Lt wrist radiograph · lat view · 10.7y M · subsequent exam · cast present · image size 666x958:

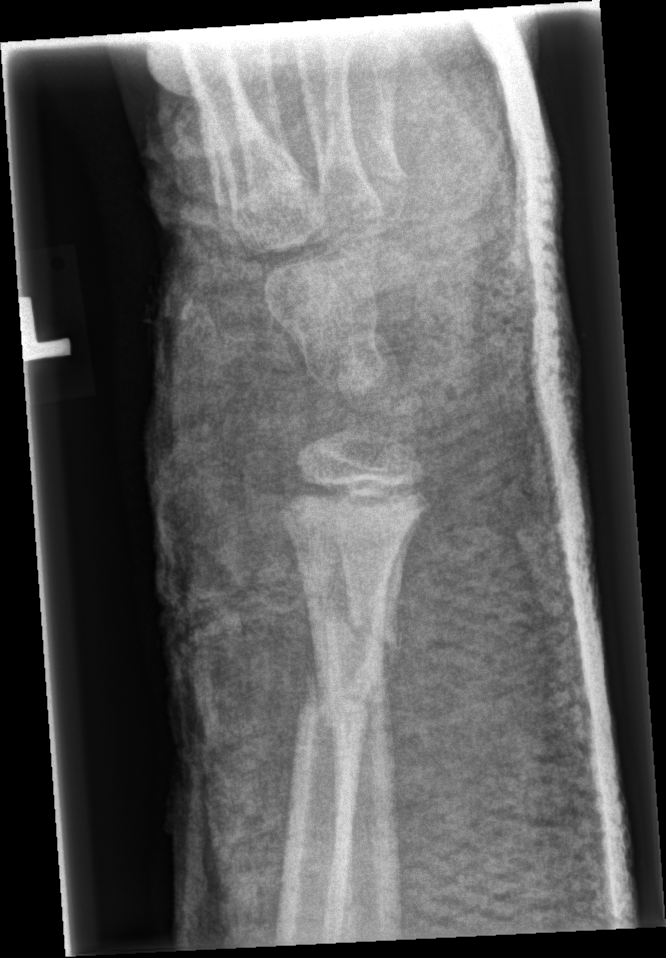

* Boxes as x1,y1,x2,y2 (top-left / bottom-right, pixel units).
* Two bone fractures at [287, 646, 390, 752], [317, 596, 406, 683].